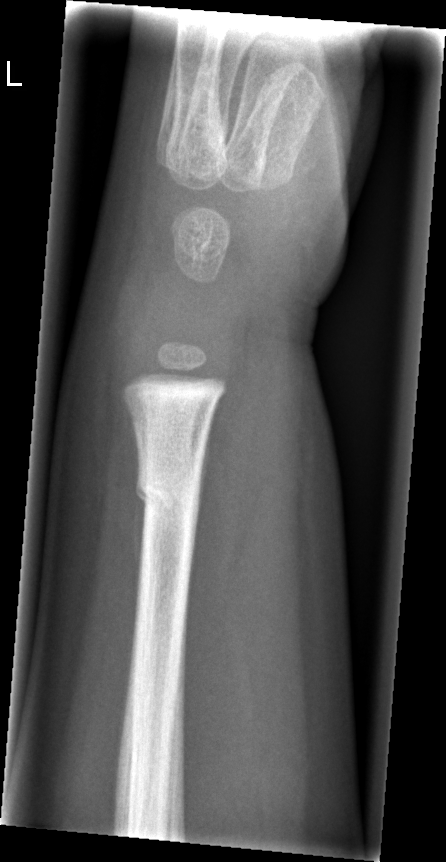

Lat view, left wrist plain radiograph of the wrist, follow-up, Siemens, 446x862.
Periosteal new bone: (left=131, top=491, right=147, bottom=623).
AO/OTA classification: 23r-M/2.1.
One fracture at (left=132, top=459, right=204, bottom=522).